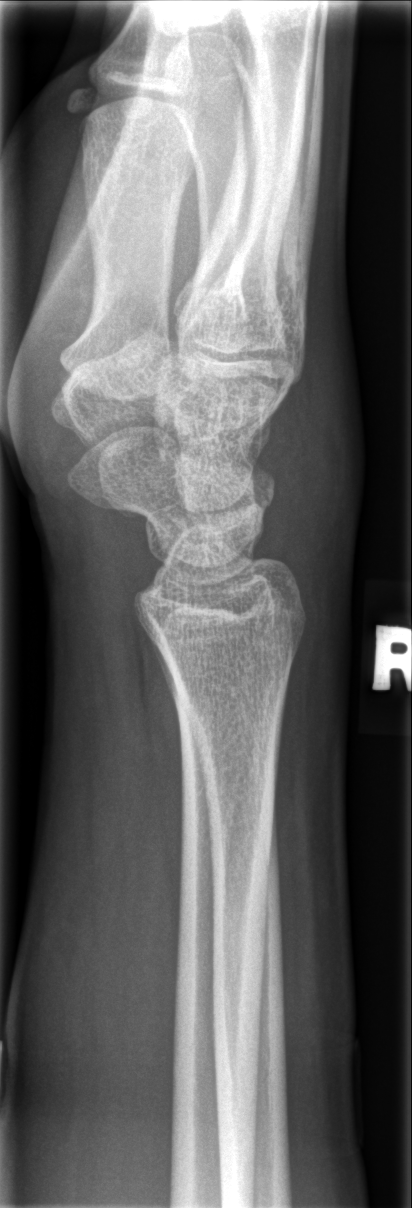 Lateral view, right wrist plain radiograph of the wrist, age 16.9 y, girl:
Coordinates are [x1, y1, x2, y2] in image pixels.
No Fx annotated.
Soft-tissue swelling identified at <258,349>-<363,599>.